Posteroanterior projection, left wrist plain radiograph of the wrist, 581 x 1562 px.
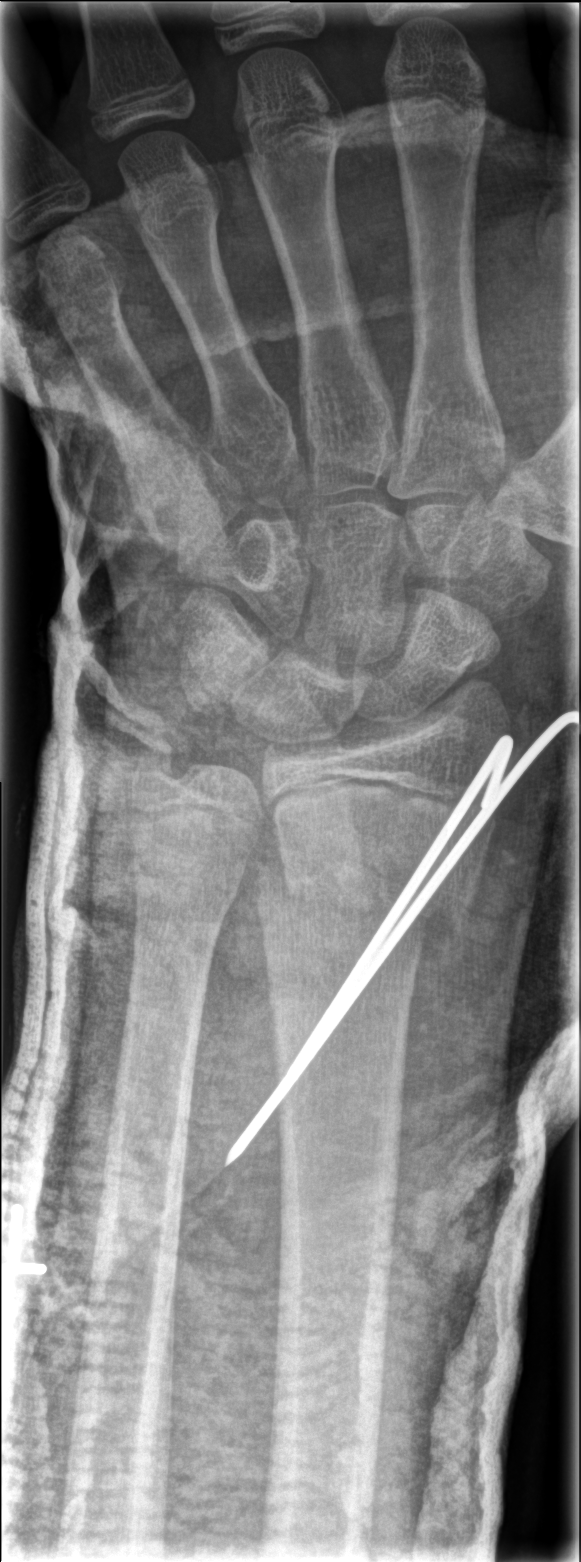

Bounding boxes in image-pixel xyxy. Fracture classified AO/OTA 23r-M/3.1; 23u-M/2.1. Two bone fractures at (249, 846, 478, 955), (129, 840, 246, 934). Metal identified at (223, 712, 579, 1165).